Lt wrist plain film | AP projection | 11y M | 88.4 mm image width —

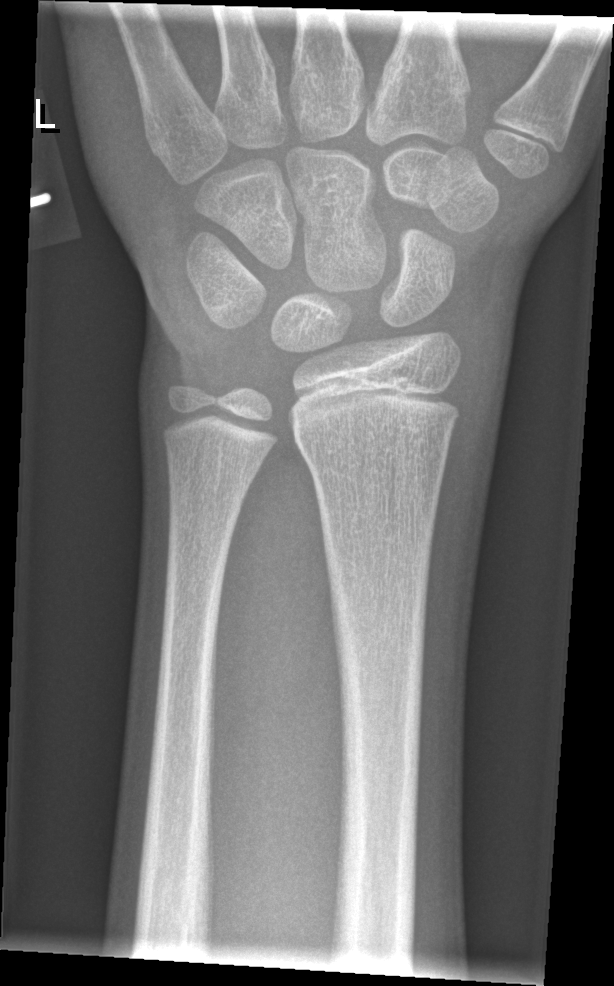
fracture: none labeled